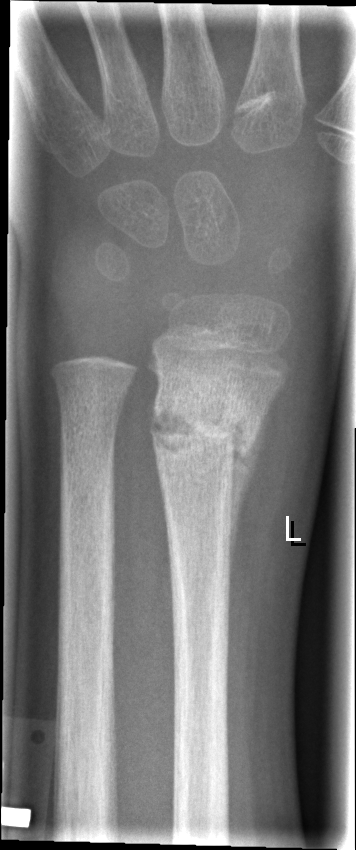 AP · Lt plain radiograph of the wrist · boy, 7.6 yo · detector: Siemens · 51.3 mm image width.
Coordinates are [x1, y1, x2, y2] in image pixels.
Osteopenia.
Fx identified at (left=147, top=375, right=265, bottom=478).
Periosteal reaction: (left=232, top=441, right=255, bottom=560).